Lat · L pediatric wrist radiograph 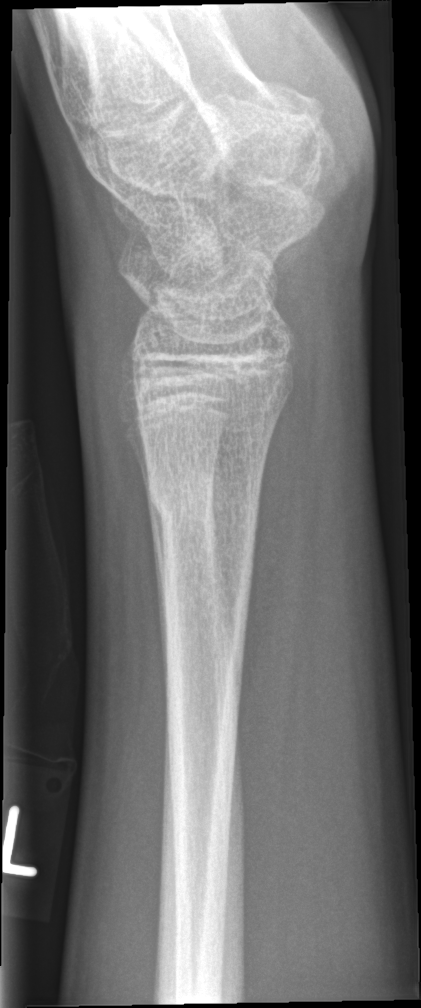
AO code: 23r-M/2.1
Bone fracture: 1 @ 145 471 265 533